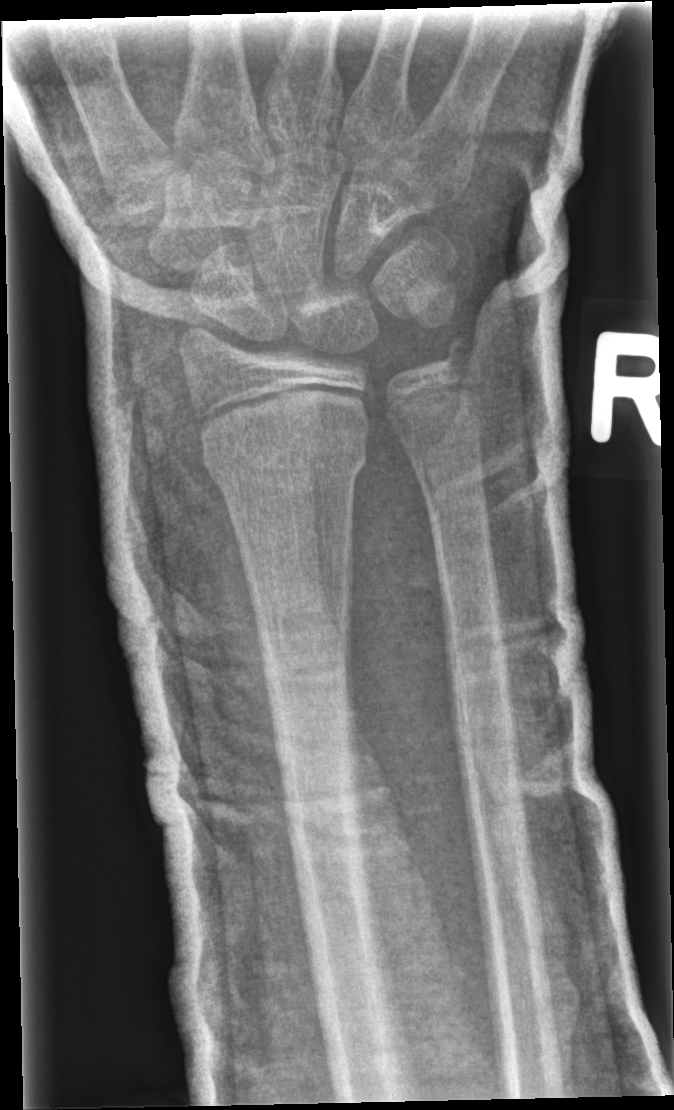

Right wrist XR; PA/AP; follow-up study; imaged through cast:
Boxes as x1,y1,x2,y2 (top-left / bottom-right, pixel units). AO code 23r-M/2.1; 23u-E/7. Fracture: 198,427,372,491 | 433,317,489,388.